Lateral projection | R wrist plain film | 17.1y F | 71.1 mm image width:

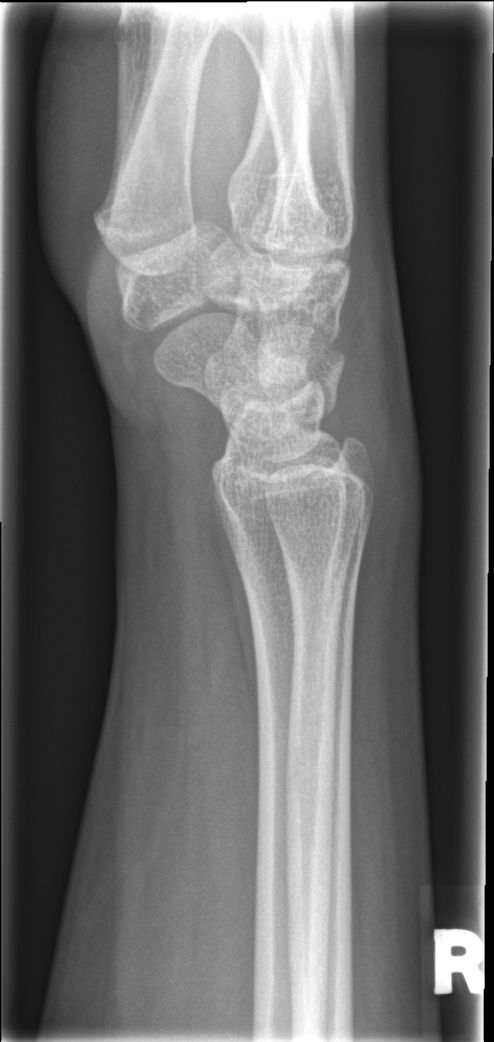

{"fracture": "none labeled"}